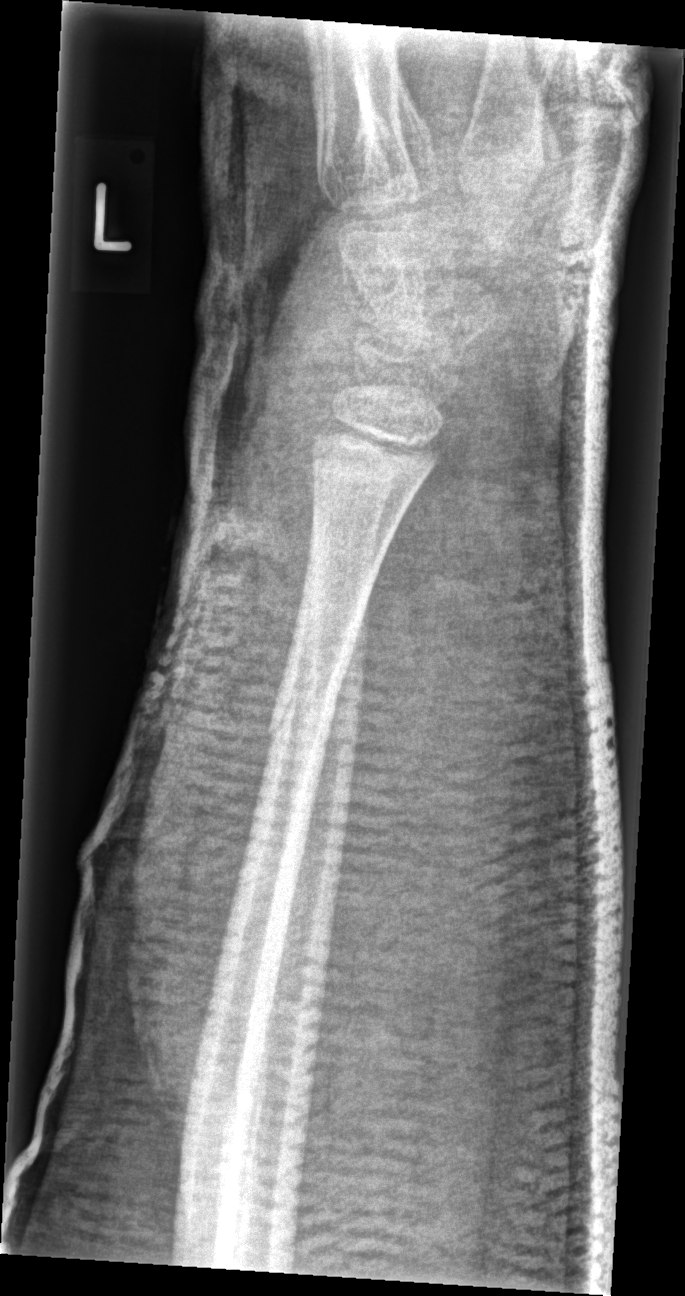
Left wrist plain film, lateral projection, pediatric patient (boy, age 7.9), cast present, Siemens, 685 x 1296 px:
Fx: 263 687 340 745